Lateral projection, left wrist XR —

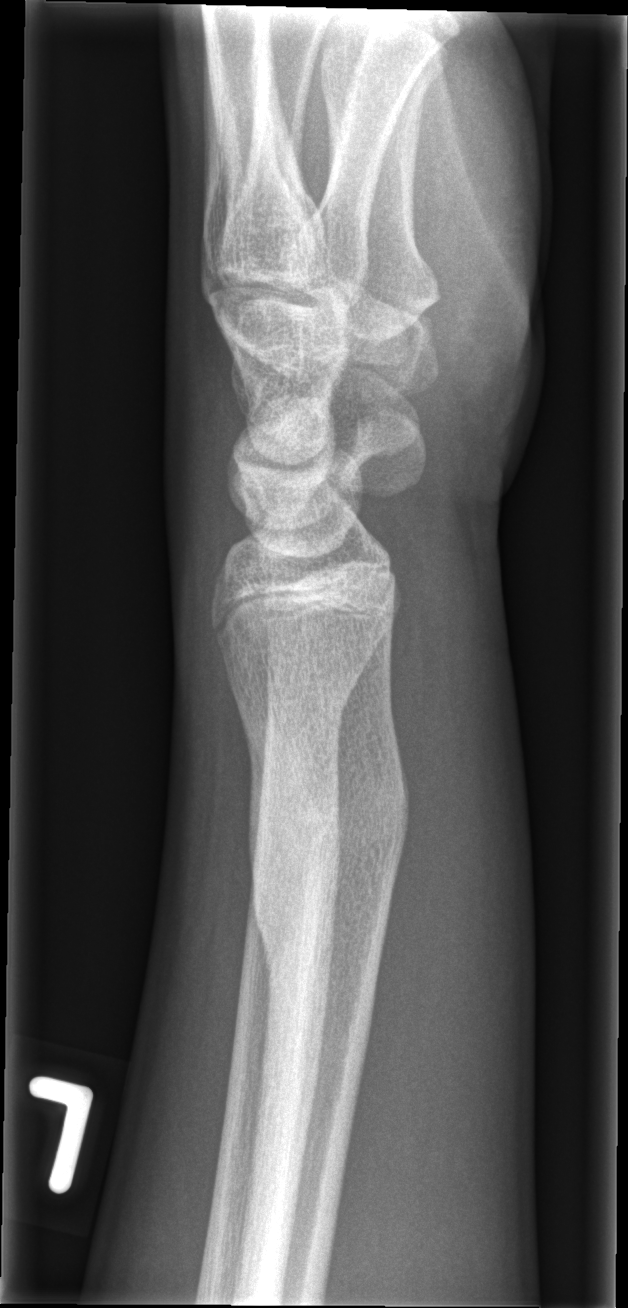 Bone fracture — bbox(253, 745, 413, 893). AO code 23r-M/3.1; 23u-E/7.